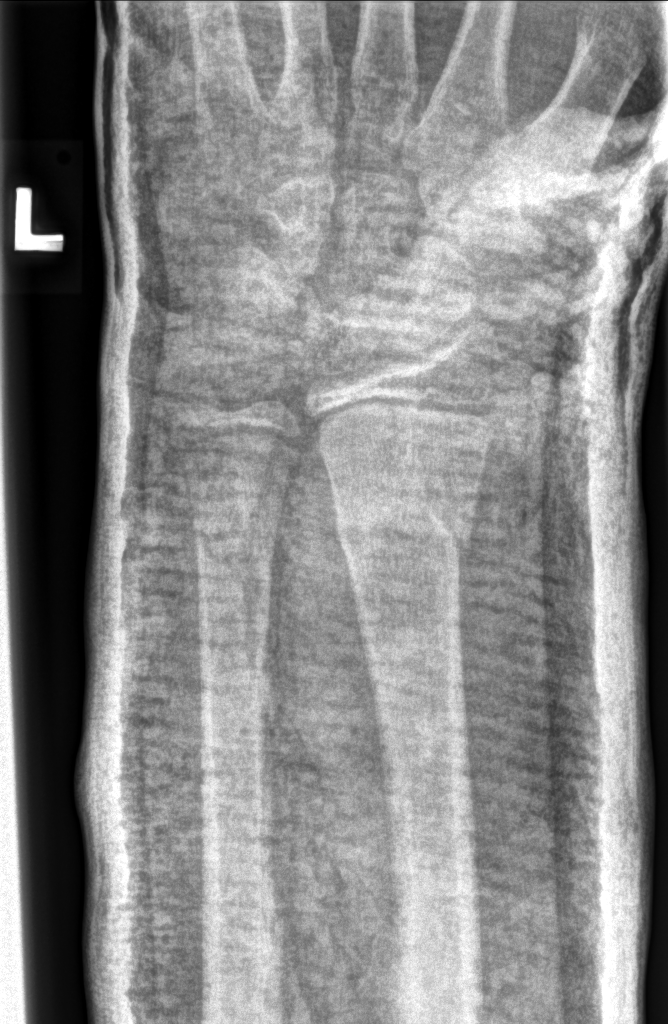

L wrist XR.
FINDINGS — (bounding boxes in image-pixel xyxy) Fracture: 328,486,481,572.